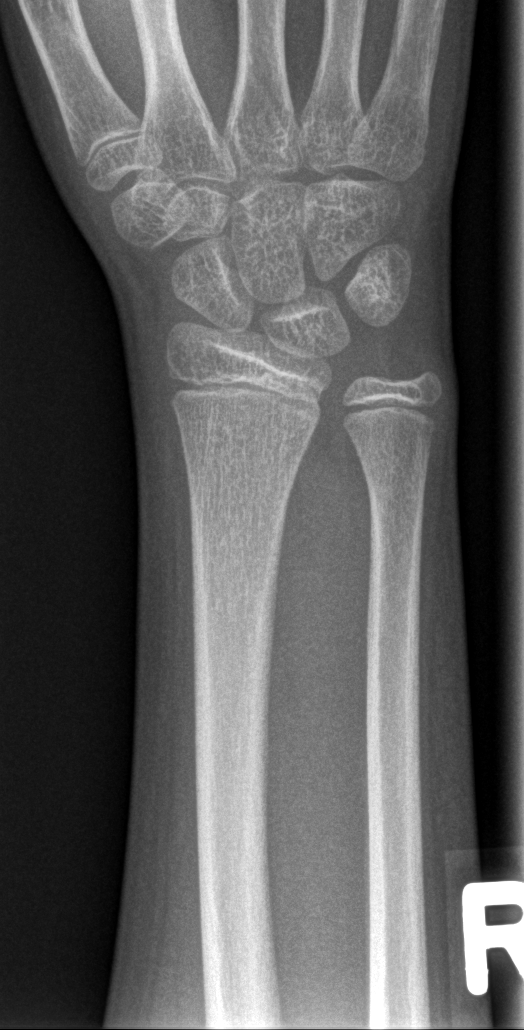

Right wrist X-ray; PA/AP view; 75.5 mm image width —
{"fracture": "none labeled"}